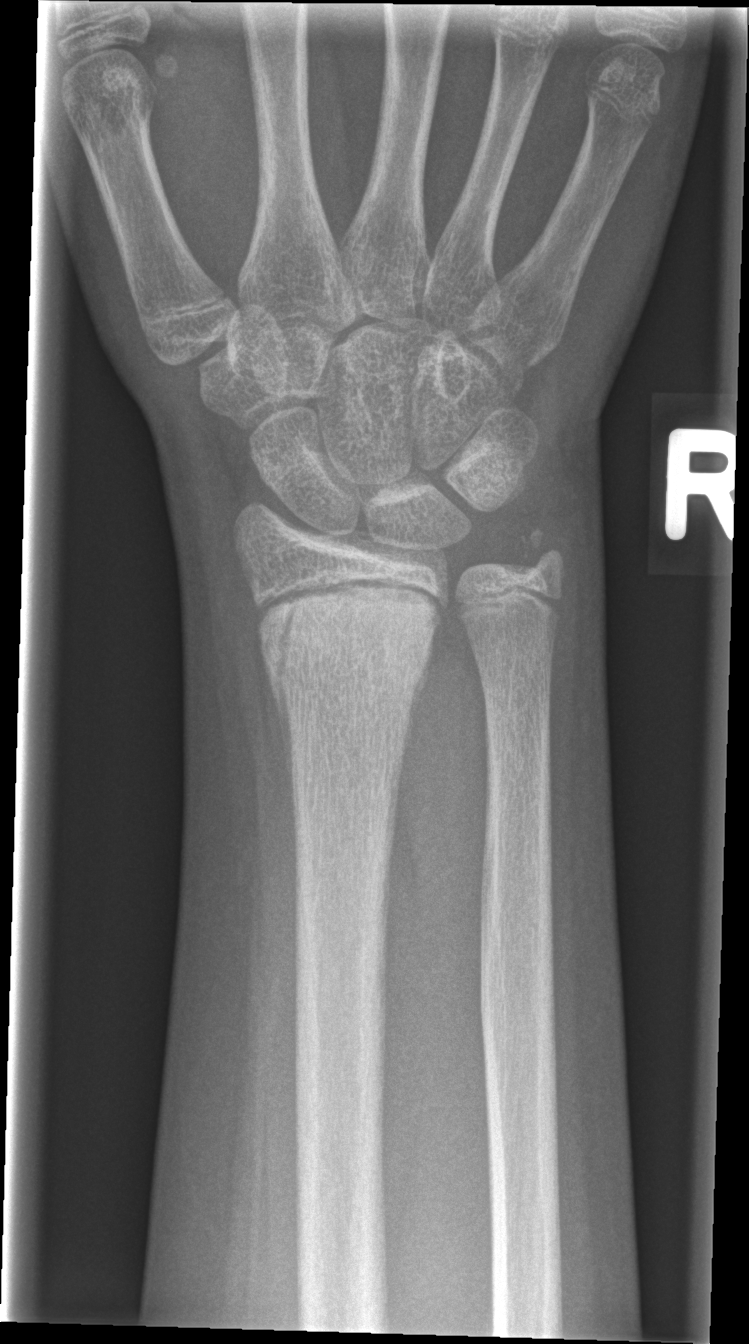
Right pediatric wrist radiograph · PA projection · 12.3y F.
Fx — [257, 587, 445, 722] [510, 515, 579, 591].
Osteopenia.
Periosteal new bone — [265, 662, 297, 860], [400, 640, 435, 775].